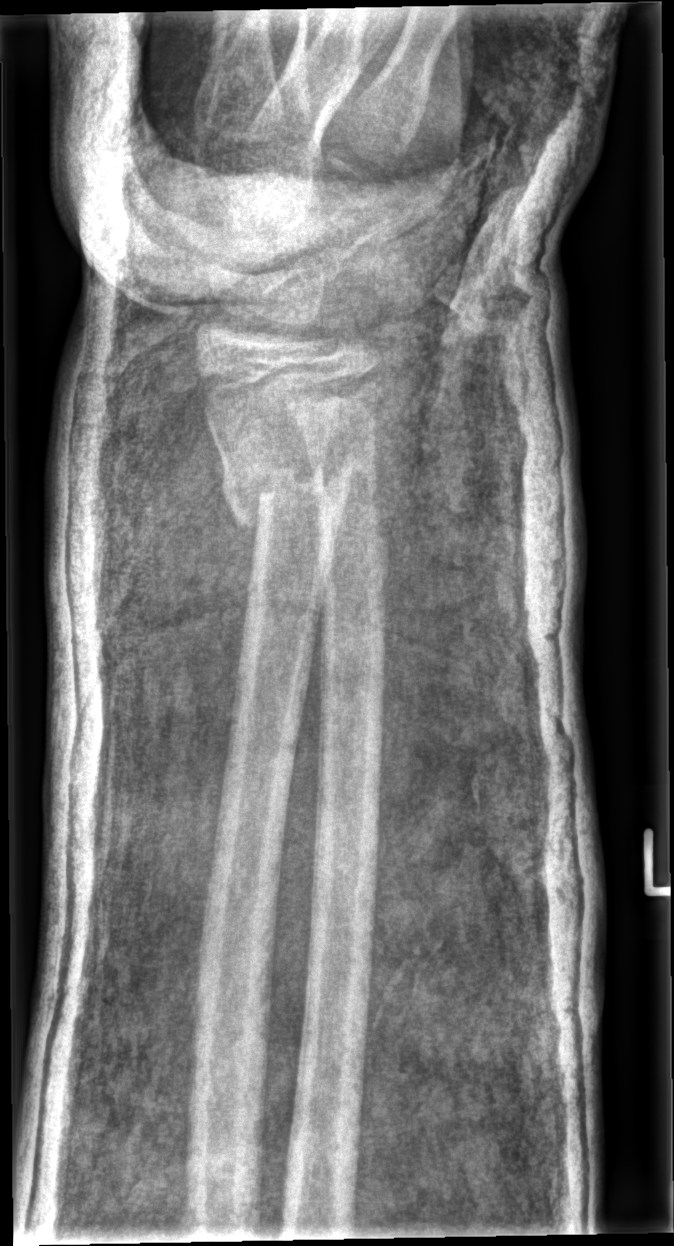

Obl view, L wrist XR, male, 11.5 yo, follow-up study, 674 by 1246 pixels
Fx: 215 448 359 535
AO/OTA: 23r-M/3.1; 23u-E/2.1